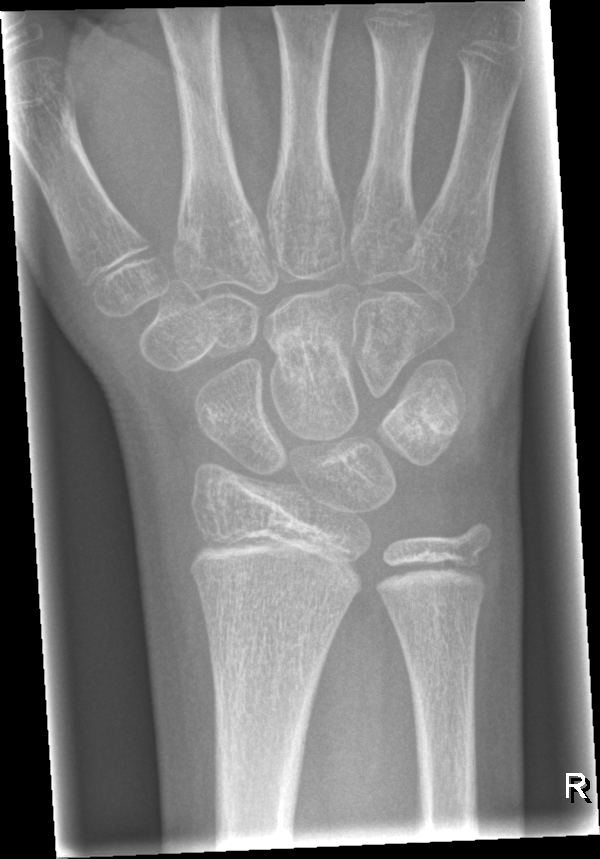 PA/AP; right wrist radiograph.
FINDINGS: Osteopenic. No fracture labeled.